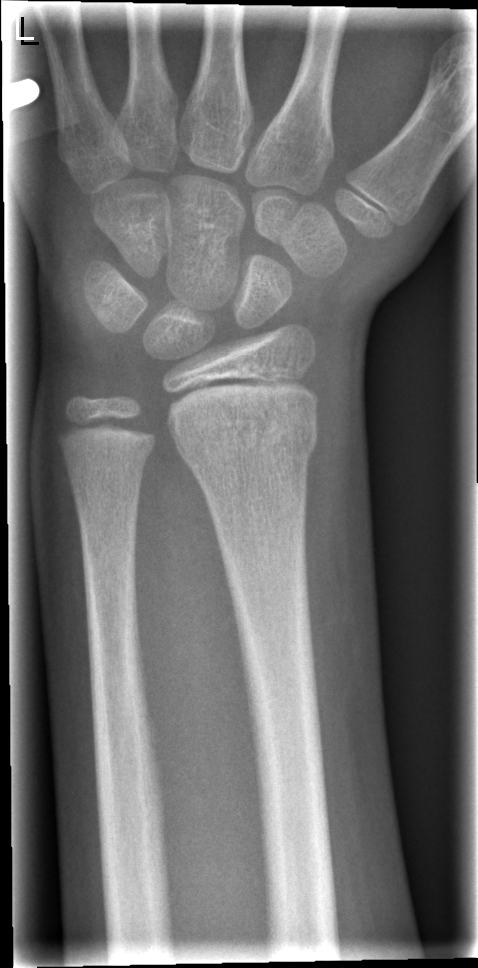

Posteroanterior view; Lt wrist XR; 8.1y F; 478 by 968 pixels —
Bone fracture: (169, 396, 322, 473).
AO code 23r-M/2.1.